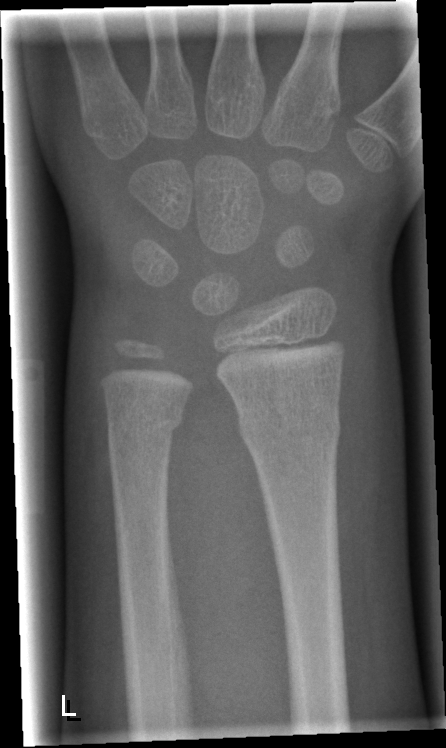 PA/AP, L wrist radiograph:
* Bone fracture identified at (235, 400, 344, 454); (105, 401, 187, 446).
* AO code 23-M/2.1.